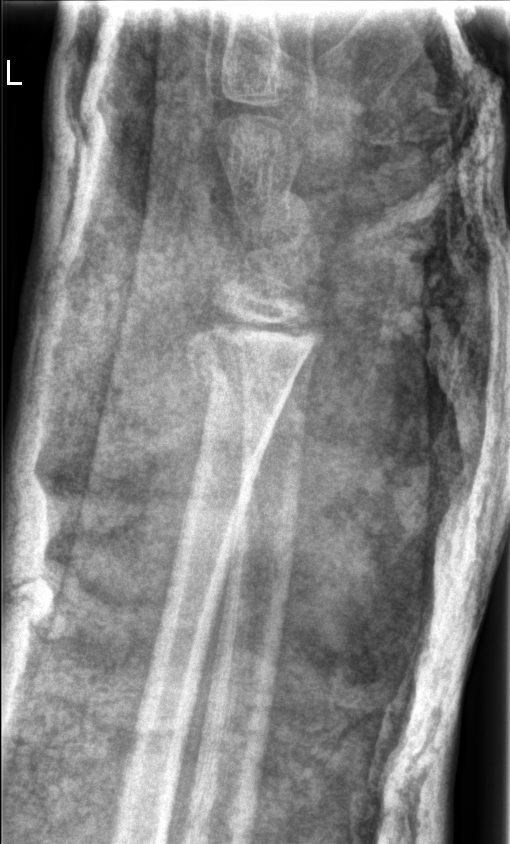 Lt wrist XR | lateral | age 7.6 y, female | follow-up | in cast | 510 by 844 pixels
• Fracture: [184, 314, 321, 396].
• AO/OTA classification: 23r-E/2.1.